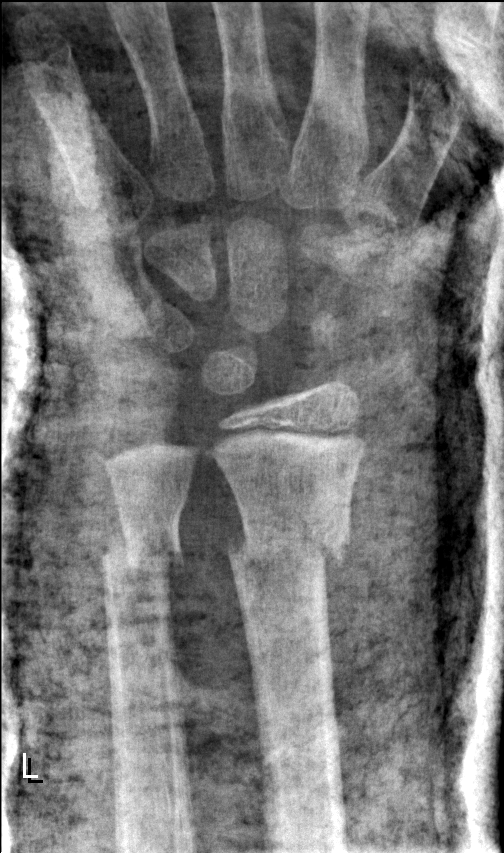
Left wrist plain radiograph of the wrist; PA/AP view; boy, 7.6 yo
{
  "fracture": "(left=222, top=518, right=354, bottom=569); (left=98, top=528, right=186, bottom=572)",
  "ao": "23-M/3.1"
}